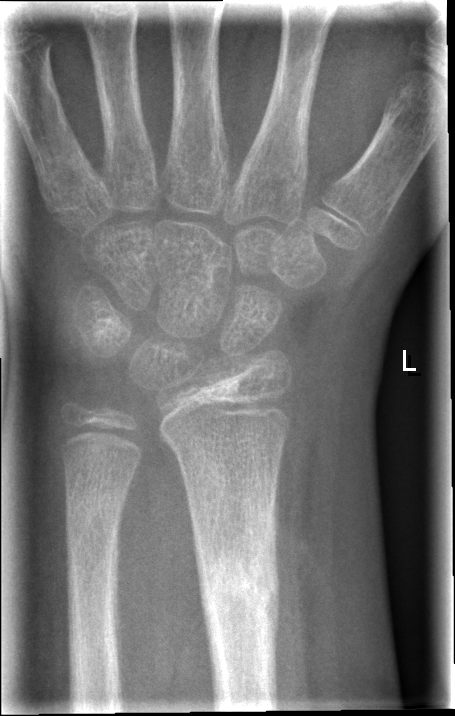

Posteroanterior · L wrist X-ray —
AO classification = 23-M/2.1
fracture = 2 @ 196,543,282,645
  62,484,130,529